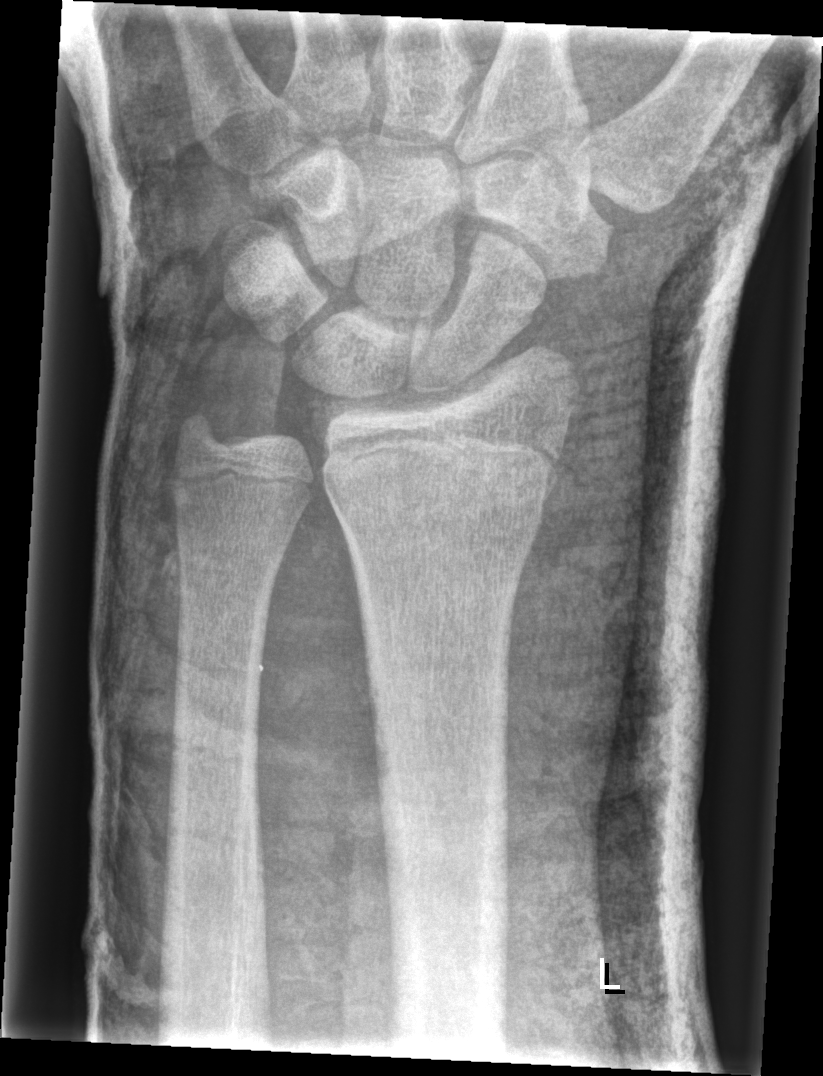
Left wrist X-ray, PA view, 16.4-year-old male.
FINDINGS: (boxes as x1,y1,x2,y2 (top-left / bottom-right, pixel units)) Fx: <320,434>-<569,515>. Fracture classified AO/OTA 23r-E/2.1.